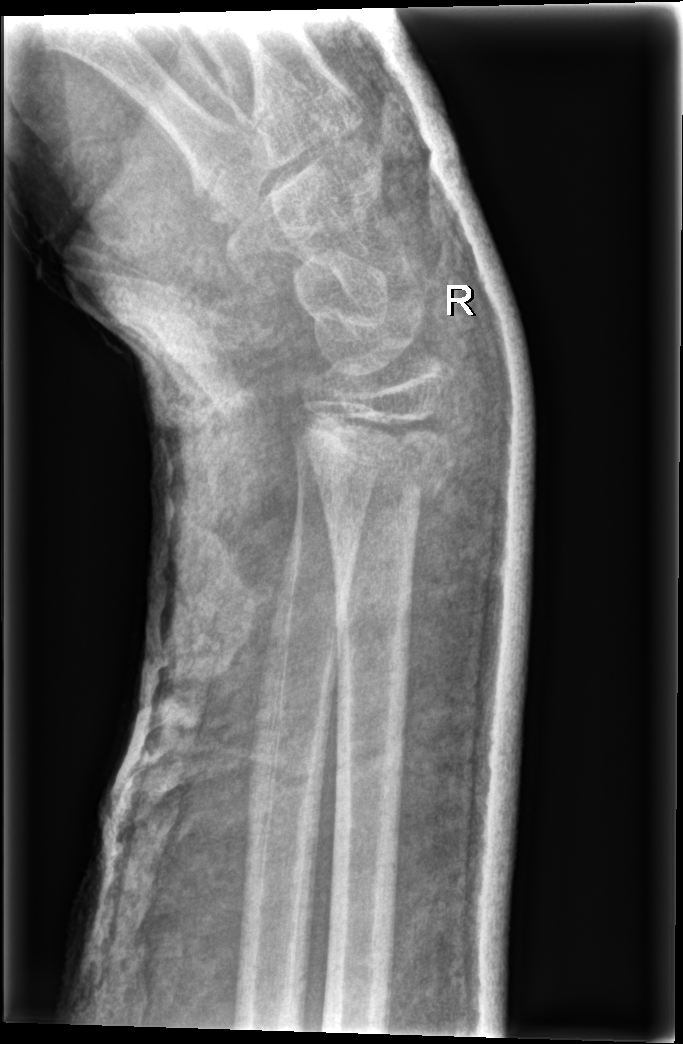

R wrist XR; lat projection; boy, 14.3 yo —
Bounding boxes in image-pixel xyxy. Fracture: <298,403>-<464,512>. Fracture classified AO/OTA 23r-E/2.1; 23u-E/7.